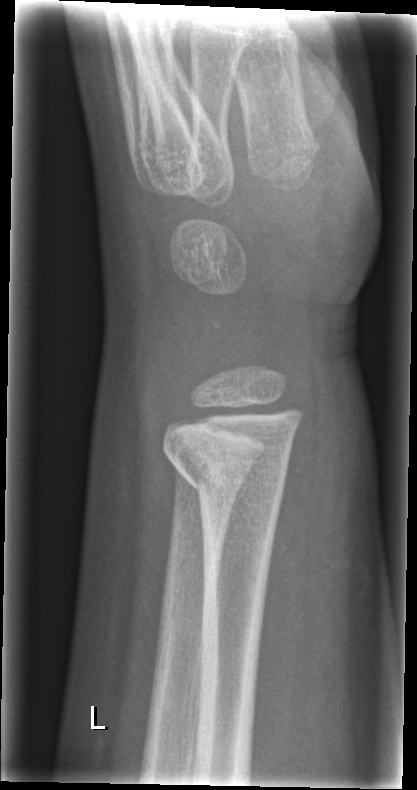

Lateral projection | left wrist X-ray | boy, 5.3 yo | initial study:
FINDINGS: (boxes as x1,y1,x2,y2 (top-left / bottom-right, pixel units)) One bone fracture at [x1=167, y1=445, x2=293, y2=521].